Lateral; left wrist X-ray.

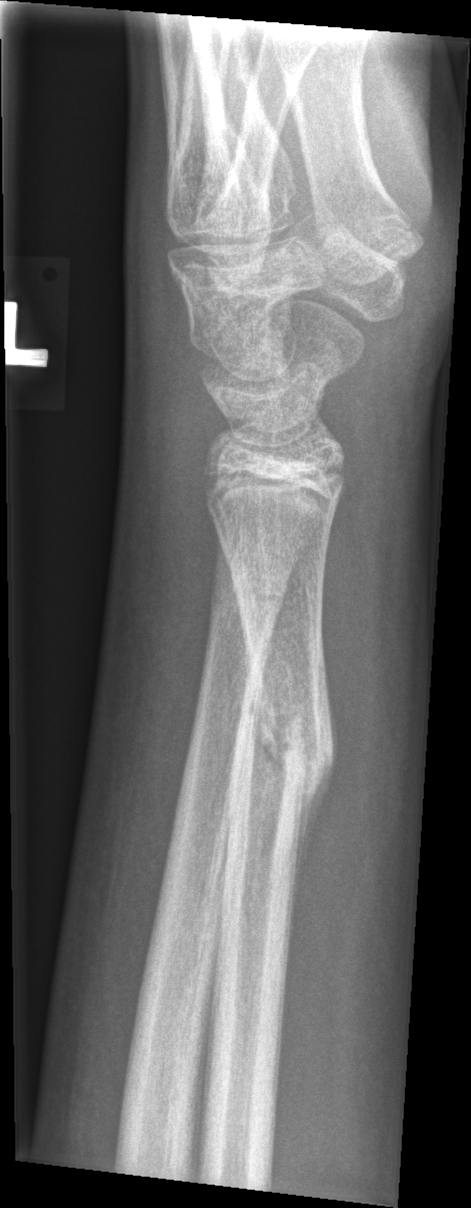 FINDINGS — (pixel coordinates, top-left origin, xyxy) Fracture: <242,671>-<339,808>, <206,569>-<287,623>. Periosteal reaction: <293,659>-<340,911>.